R plain radiograph of the wrist | frontal view | male, 13.3 yo | Siemens | image size 738x1162 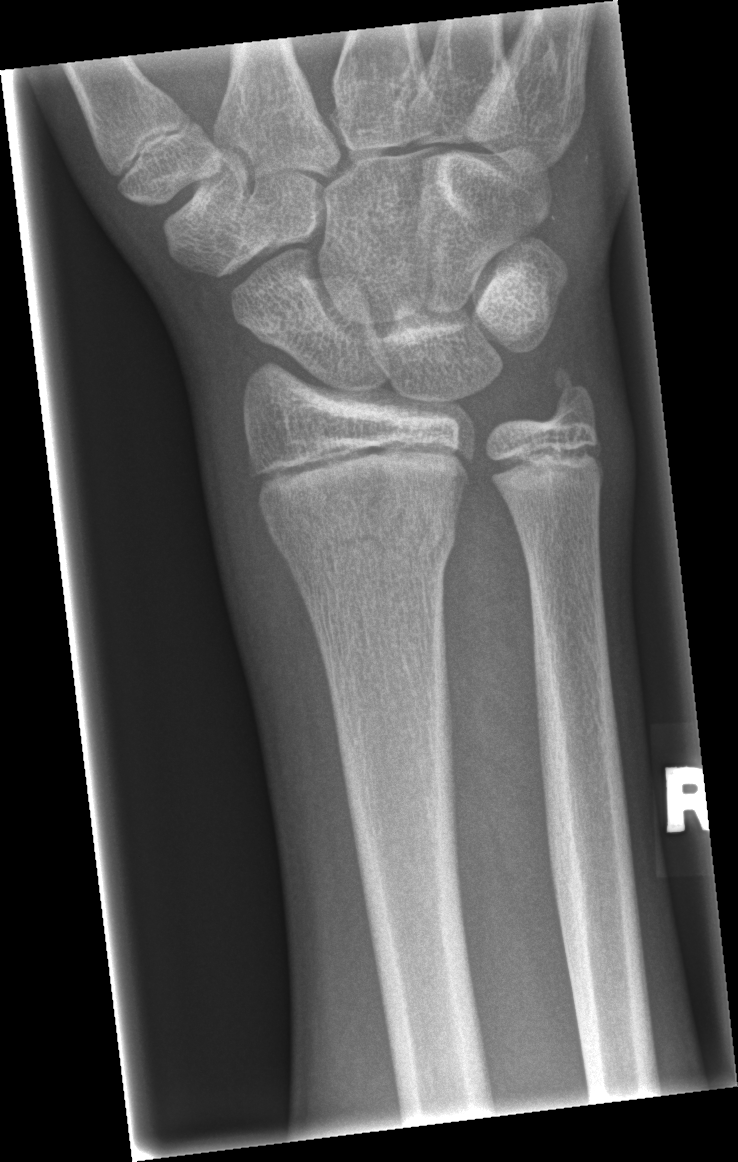 {
  "fracture": "bbox(268, 478, 462, 580) bbox(534, 359, 604, 435)",
  "ao": "23r-M/2.1; 23u-E/7"
}